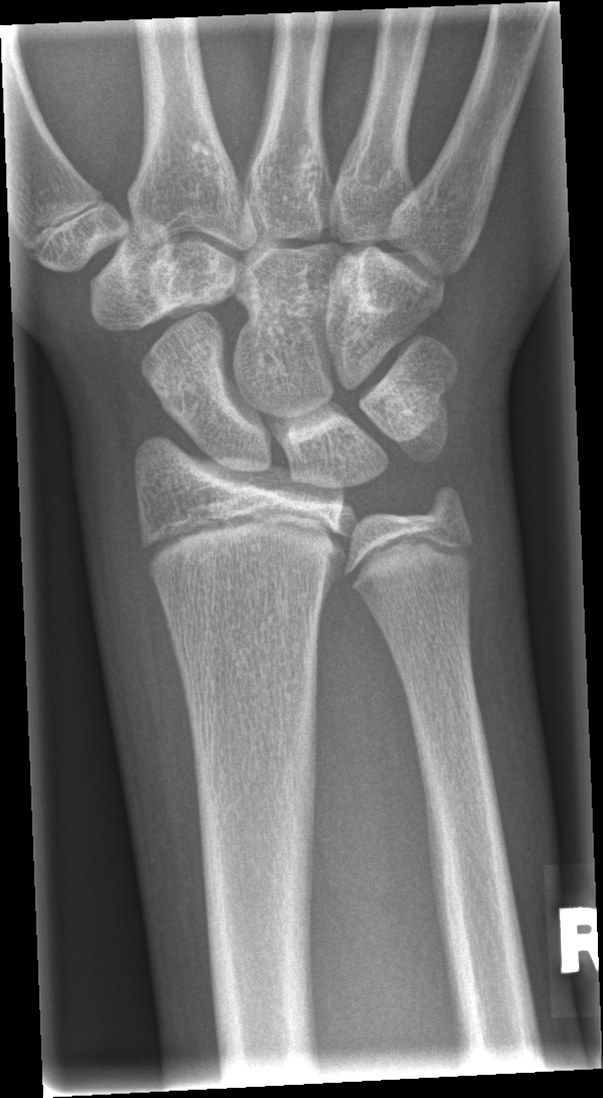
AP | R wrist radiograph | presentation radiograph.
Fracture: none labeled.